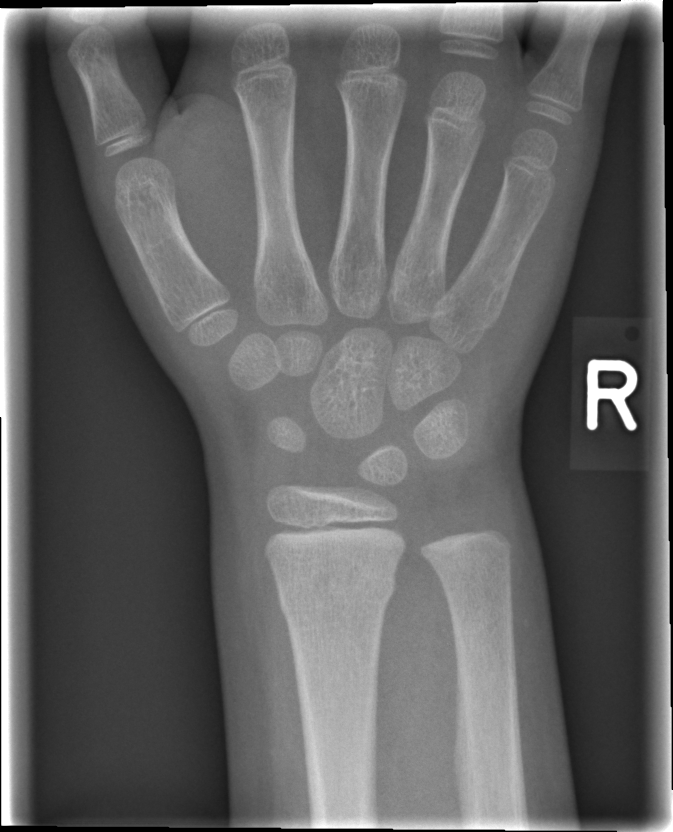 PA/AP view, R wrist radiograph, 5.5-year-old female —
FINDINGS: AO code 23r-M/2.1. One bone fracture at (left=273, top=566, right=400, bottom=618).